L wrist radiograph; AP projection; subsequent exam; cast in situ; acquired on Siemens —
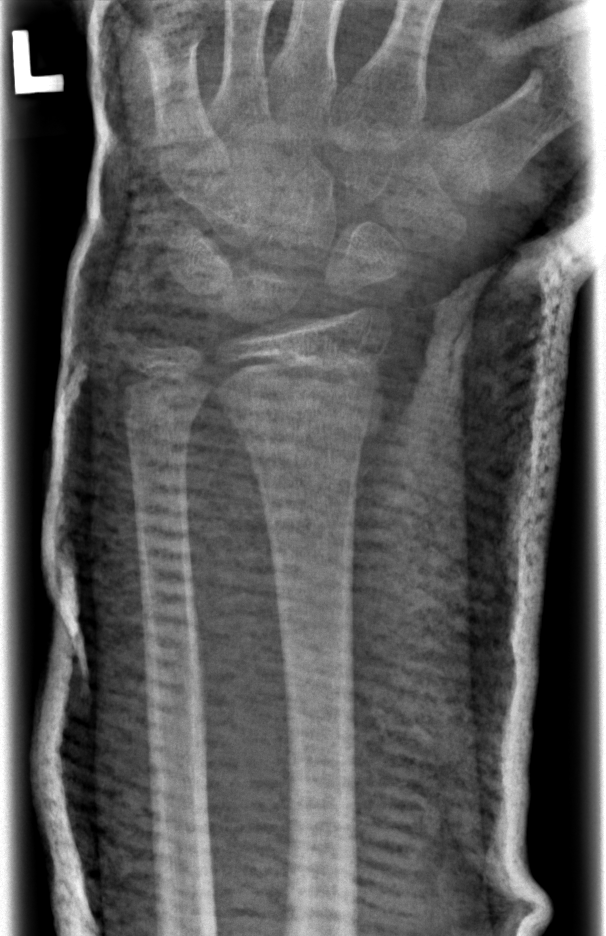 AO/OTA = 23r-E/2.1; 23u-M/2.1
fracture = 2 @ bbox(225, 344, 393, 450); bbox(118, 391, 209, 446)